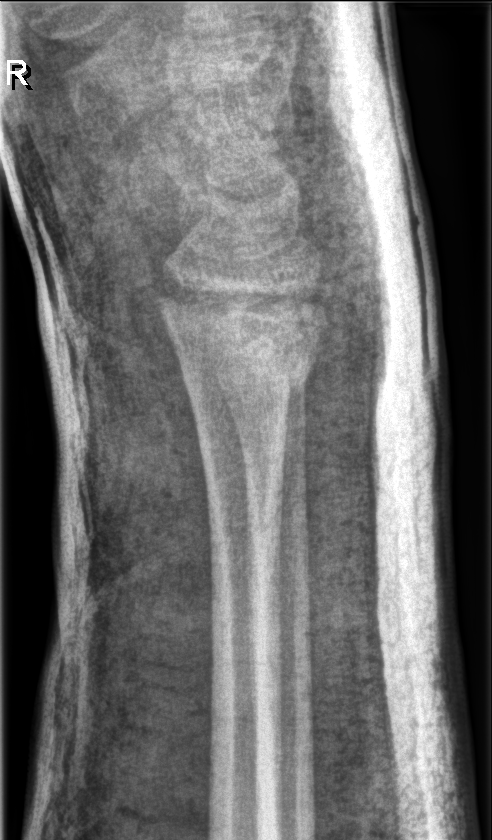

Lat projection; right pediatric wrist radiograph; 13.5y M; subsequent exam; acquired on Siemens; image size 492x840
Q: AO code?
A: Fracture classified AO/OTA 23r-E/2.1; 23u-E/7
Q: Locate any fractures.
A: Fx — <177,346>-<313,402>